PA projection; Rt wrist radiograph; in cast; Siemens. 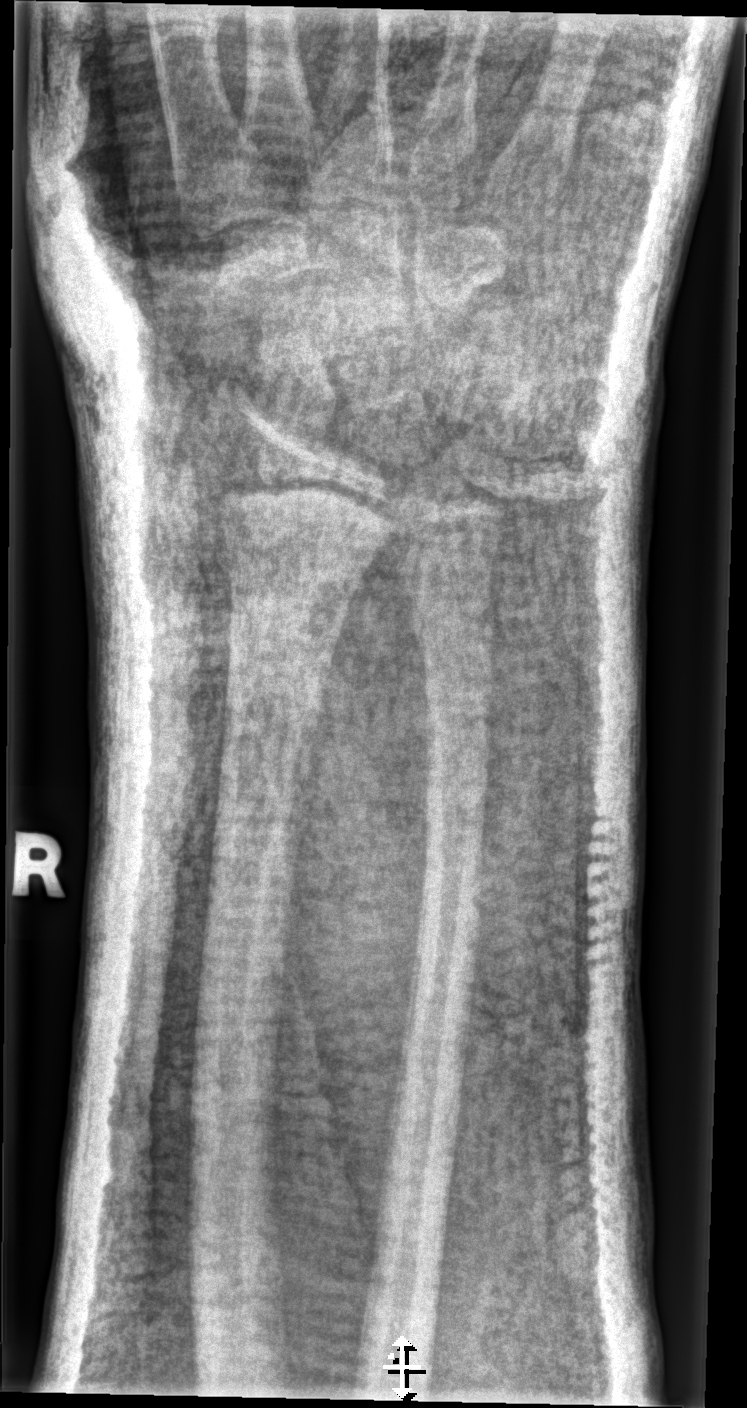 • Fracture present but not clearly seen in this view.
• Fracture classified AO/OTA 23u-M/2.1.